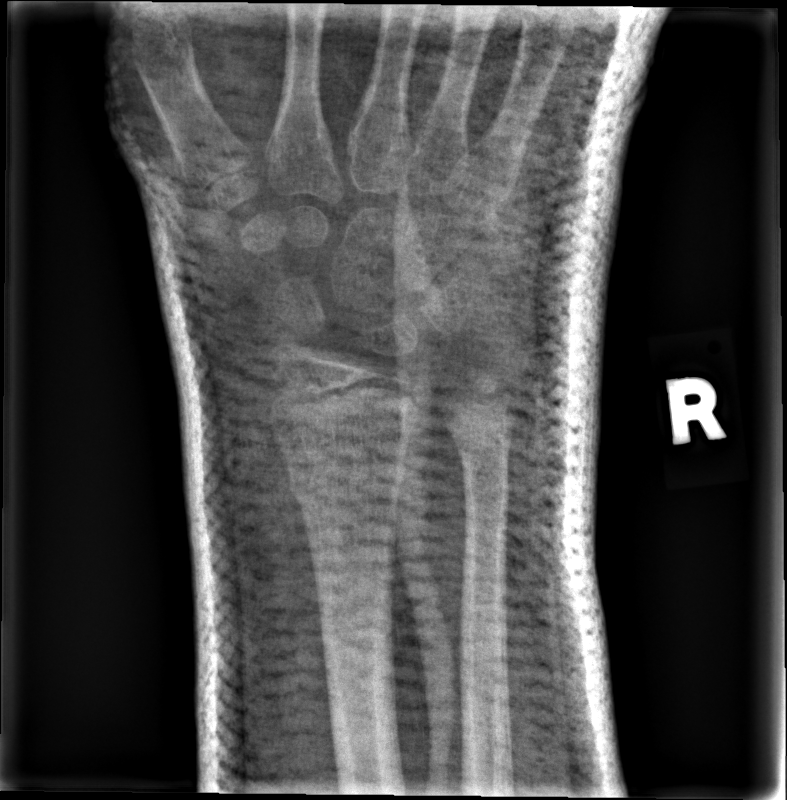 Rt pediatric wrist radiograph | PA/AP | follow-up | acquired on Siemens:
Bone fracture identified at [282, 454, 408, 509].
AO code 23r-M/2.1.